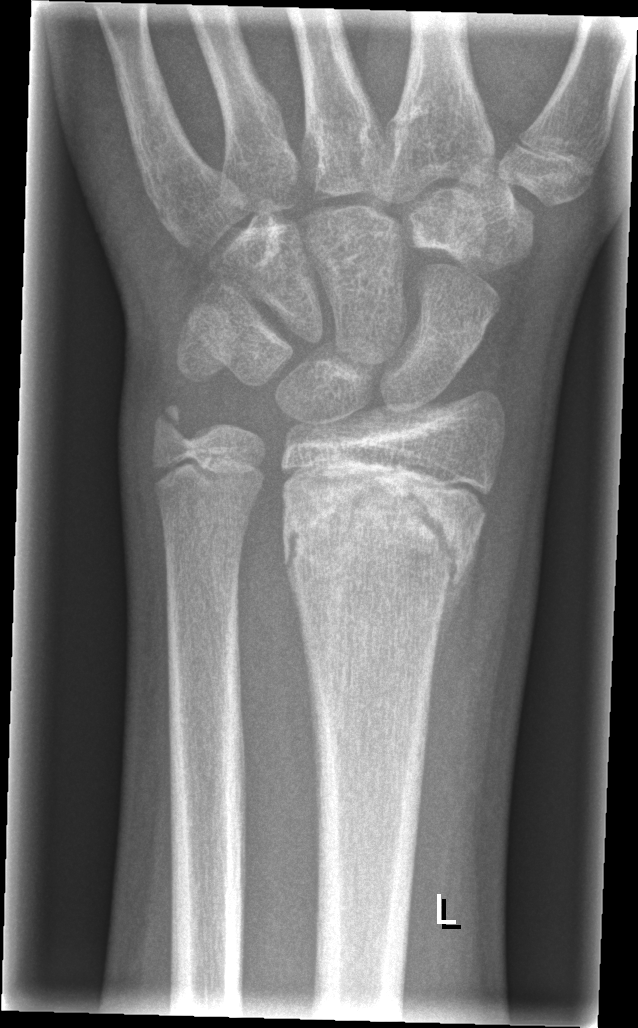

PA projection | left wrist XR | detector: Siemens:
Pixel coordinates, top-left origin, xyxy.
Bone fracture identified at (280, 486, 478, 590), (141, 395, 203, 458).
Osteopenia.
AO/OTA classification: 23r-M/3.1; 23u-E/7.
Periosteal new bone — (427, 516, 486, 720).